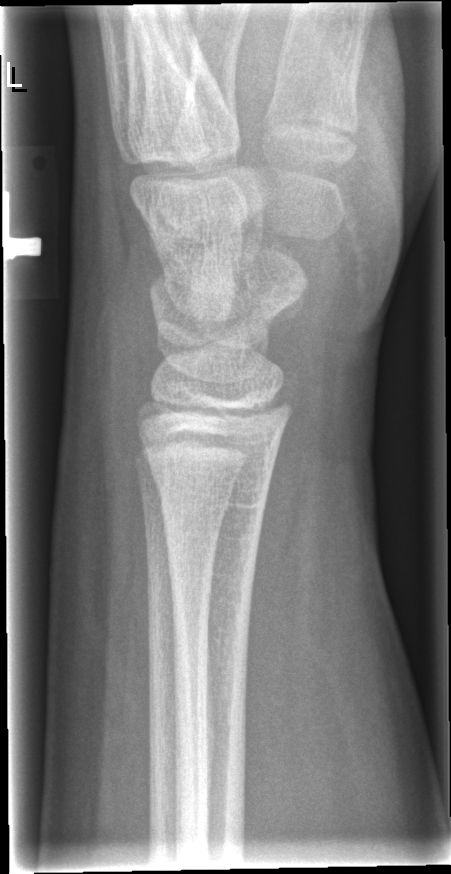
Lateral projection · L wrist XR · 10.8y M · findings marked uncertain by the reading radiologist.
{"_coords": "boxes as x1,y1,x2,y2 (top-left / bottom-right, pixel units)", "fracture": "1 @ (left=146, top=457, right=272, bottom=527)", "ao": "23r-M/2.1"}